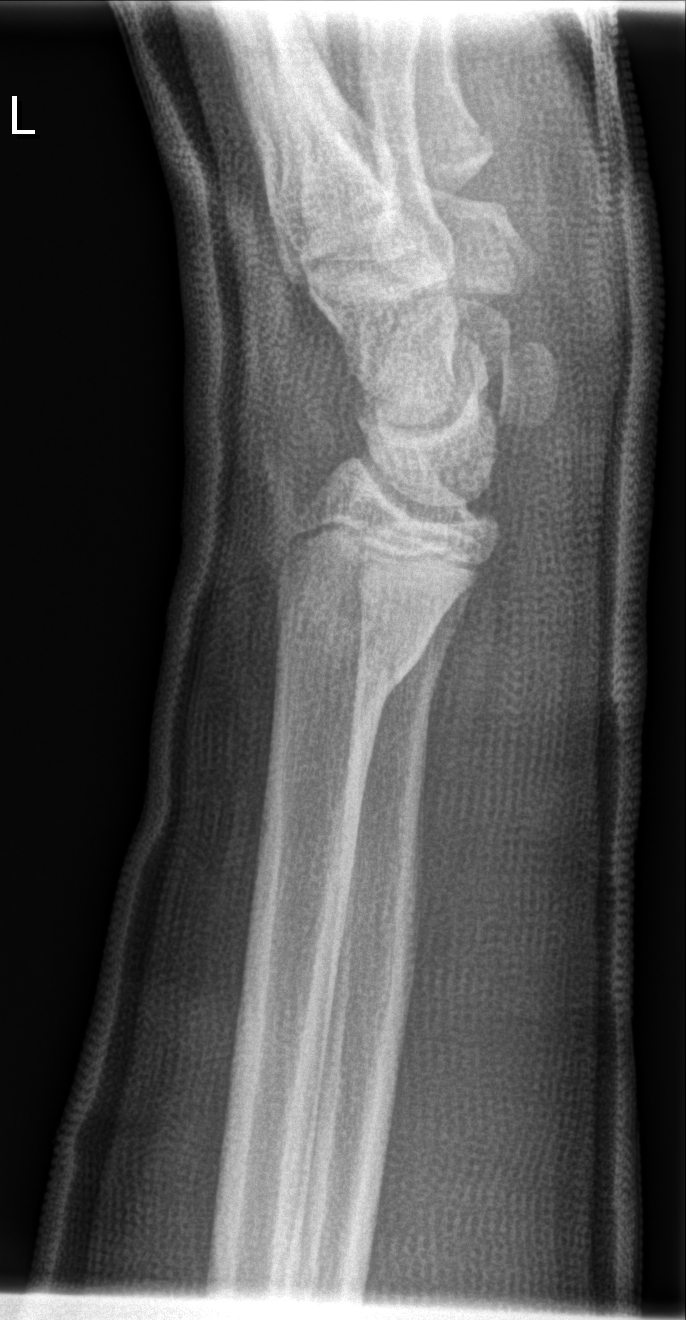

L wrist XR · lateral projection · cast present
Coordinates are [x1, y1, x2, y2] in image pixels.
Fracture identified at bbox(269, 565, 456, 707).
AO/OTA classification: 23r-M/2.1.